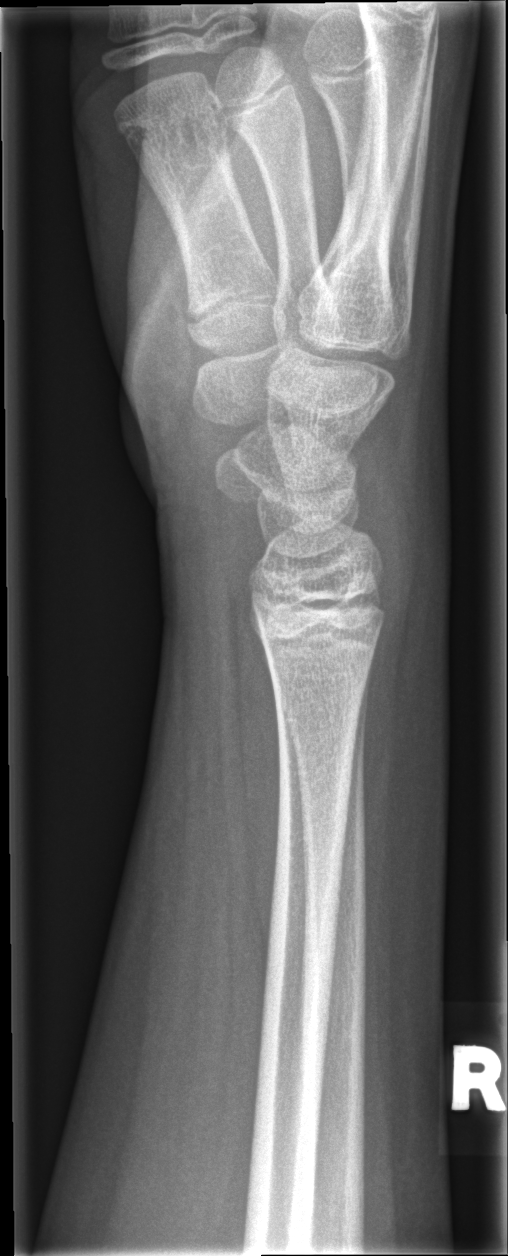
Lat · right wrist plain film · 13.7-year-old male · index exam:
No fracture bounding box.